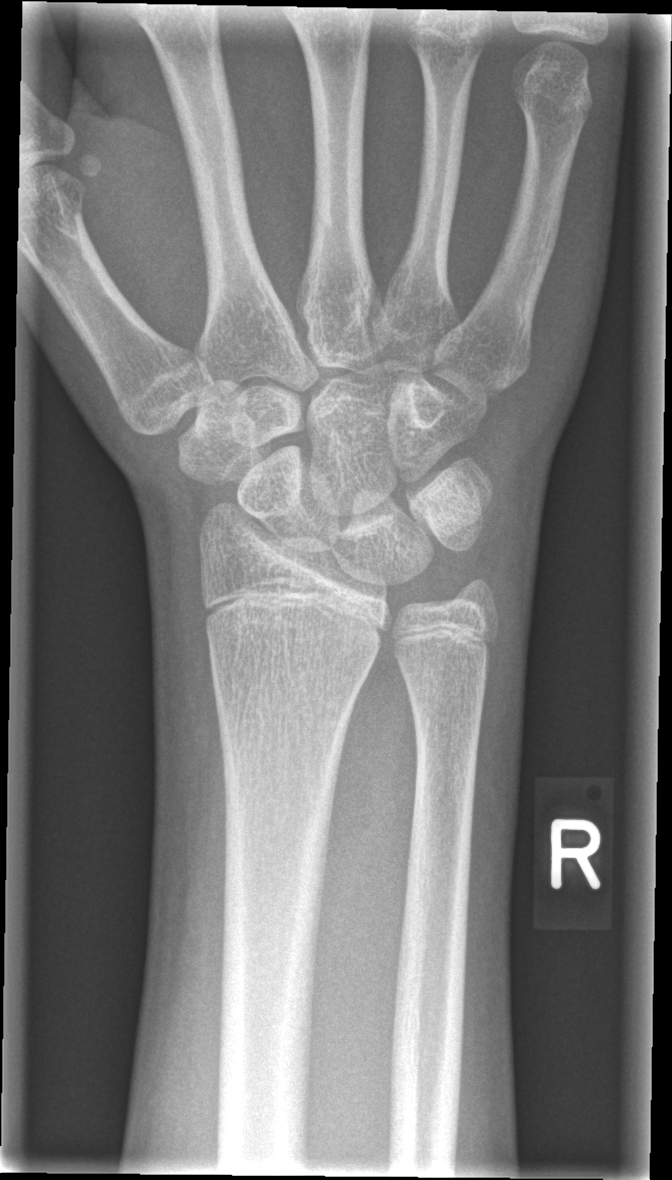

AP view; R wrist radiograph; age 12.7 y, female —
No fracture bounding box.